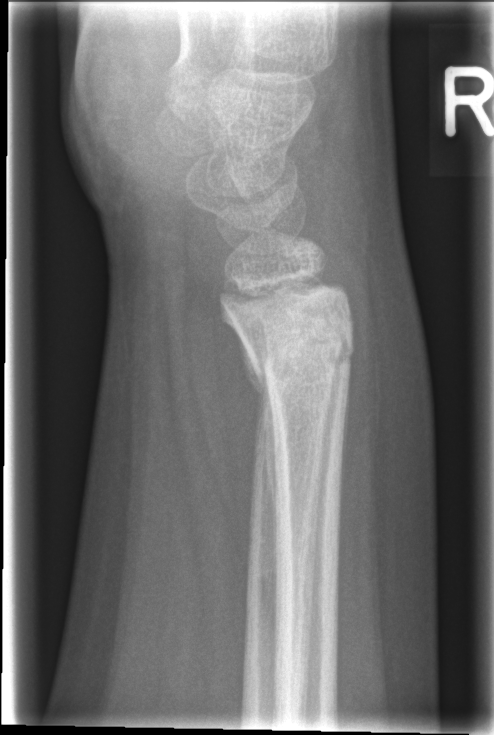 Lateral projection; R plain radiograph of the wrist; pediatric patient (male, age 9.2) —
AO classification = 23r-M/3.1; 23u-M/2.1
Bone fracture = 237 301 361 423
Osteopenia = present
Periosteal reaction = 1 @ 234 330 280 544